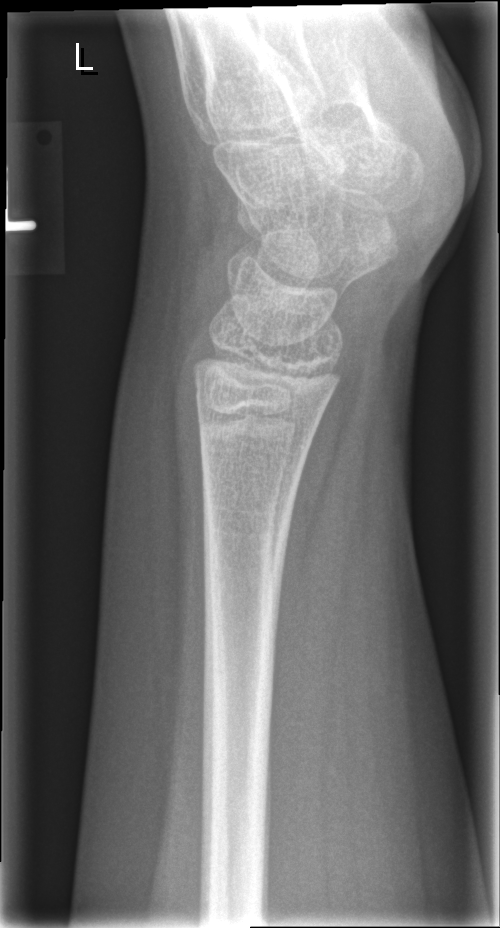
Lateral view; L wrist plain film; age 10.8 y, boy; 500 x 928 px —
Fracture: none labeled